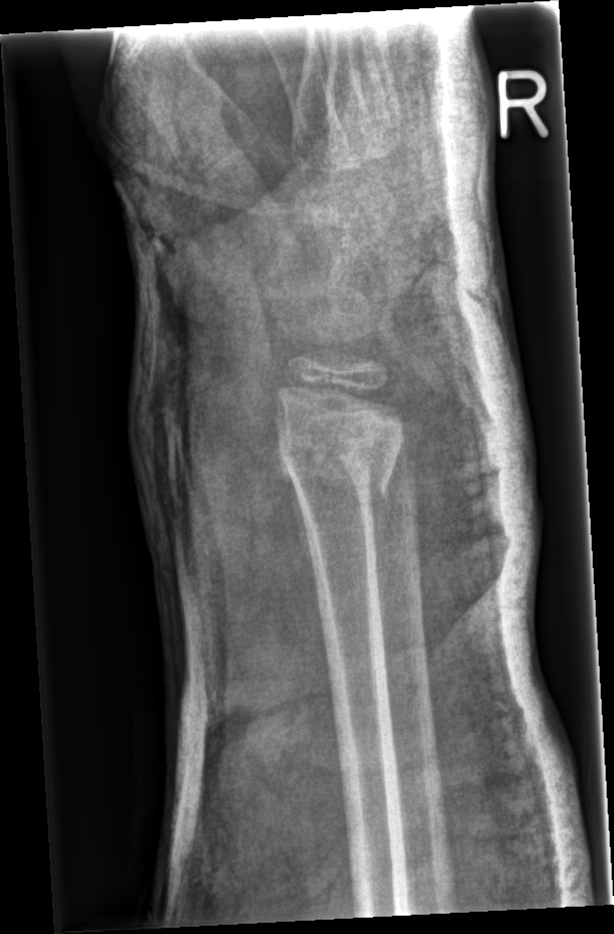 Lateral view; right wrist X-ray; follow-up; imaged through cast —
Fx identified at [273, 428, 401, 500].